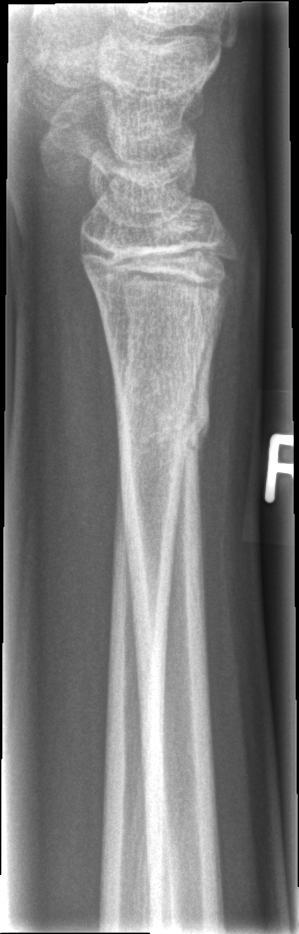 Rt pediatric wrist radiograph · lat view · 12.4y F · image size 299x934
Bone fracture — [114, 397, 212, 465].
Fracture classified AO/OTA 23r-M/3.1; 23u-E/7.